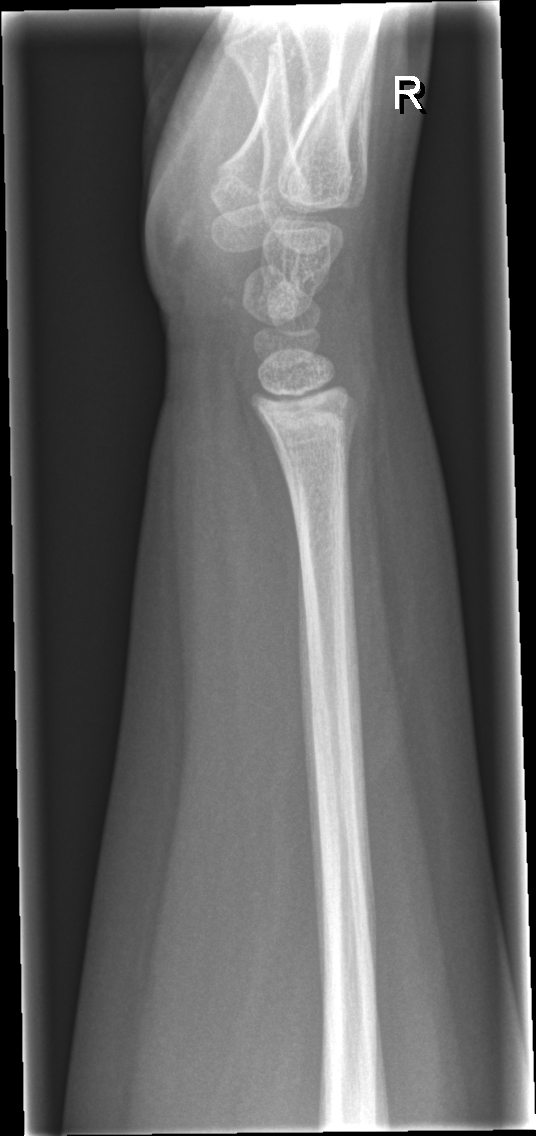
Right wrist XR; lateral projection; female, 6.1 yo; index exam; diagnosis uncertain:
Bone fracture: none labeled